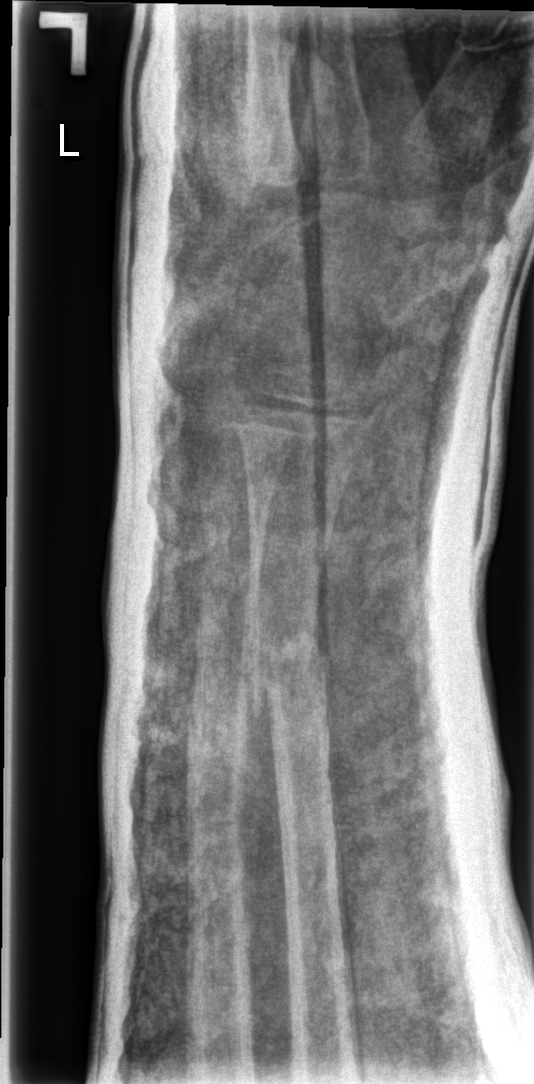 Lat; left wrist plain film; follow-up study; image width 76.9 mm.
Bone fracture: <237,616>-<331,710>; <183,694>-<253,770>.